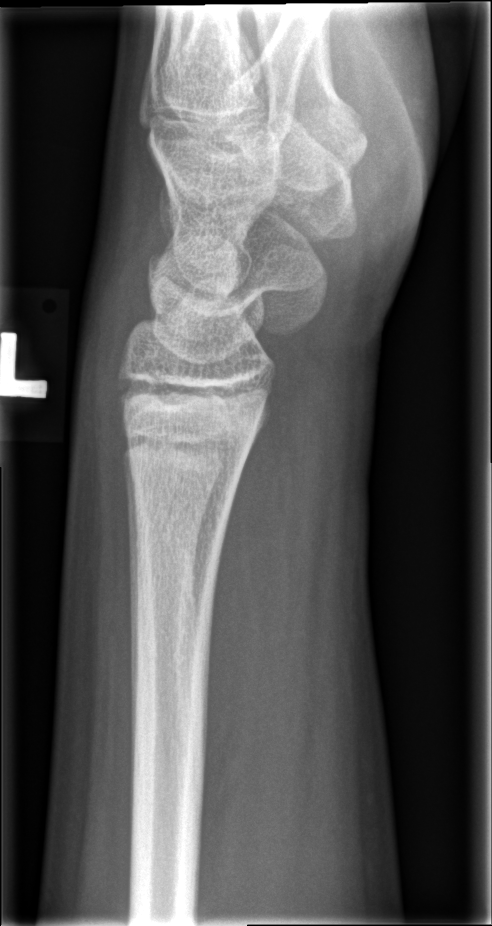
Lt wrist XR · lateral view · 492 by 926 pixels —
(boxes as x1,y1,x2,y2 (top-left / bottom-right, pixel units))
Q: Any soft-tissue swelling?
A: Soft-tissue finding: 73 260 144 440
Q: Any fracture seen?
A: No fracture labeled